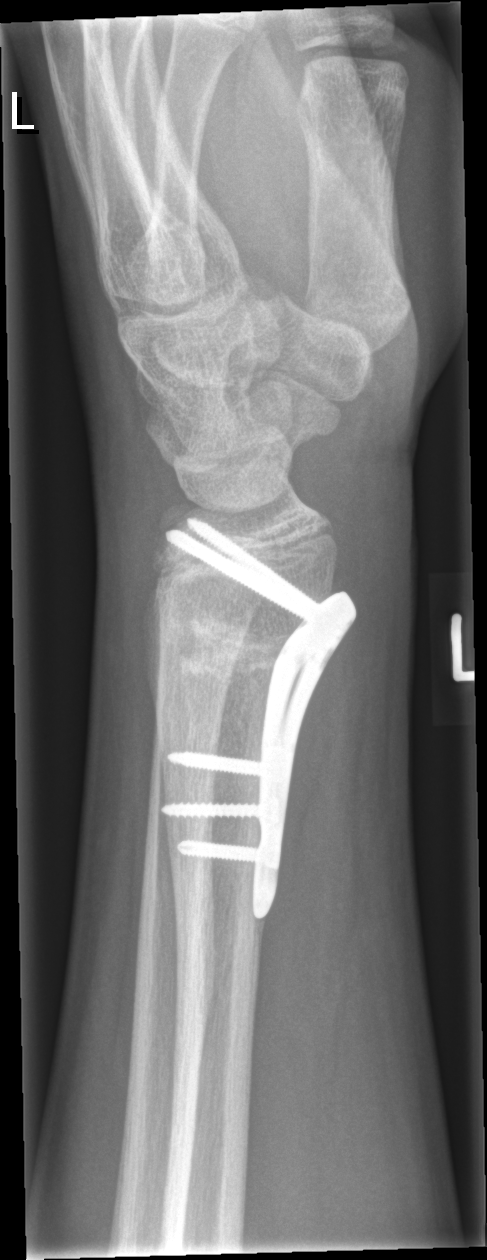

Lat · left pediatric wrist radiograph:
Bone fracture = [x1=150, y1=610, x2=291, y2=673]
Hardware = [x1=170, y1=518, x2=353, y2=911]